Right wrist pediatric wrist radiograph · AP —

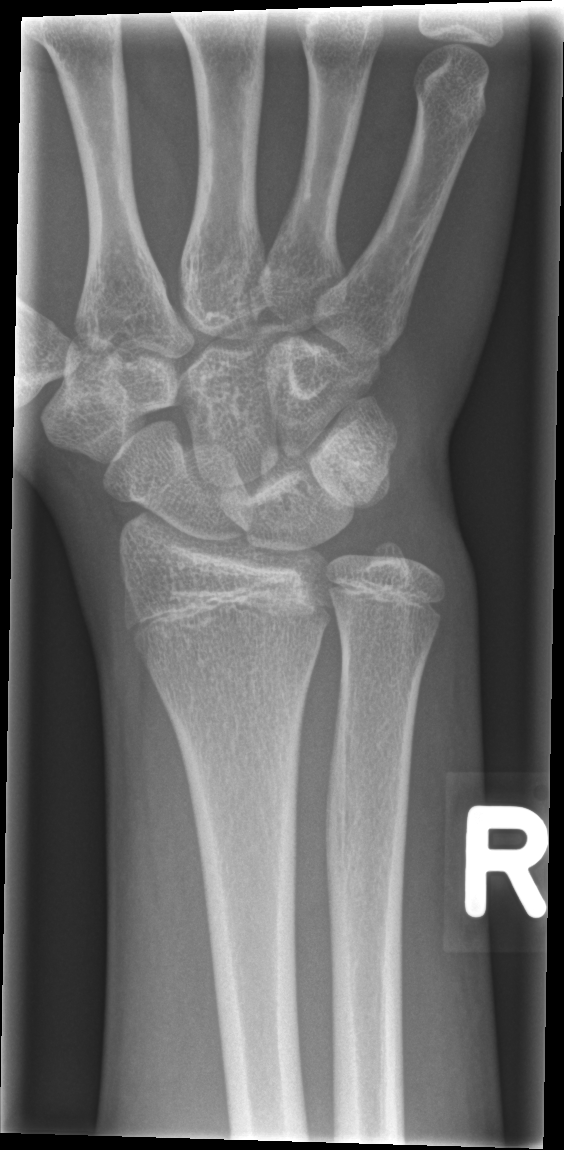 * No fracture annotation.